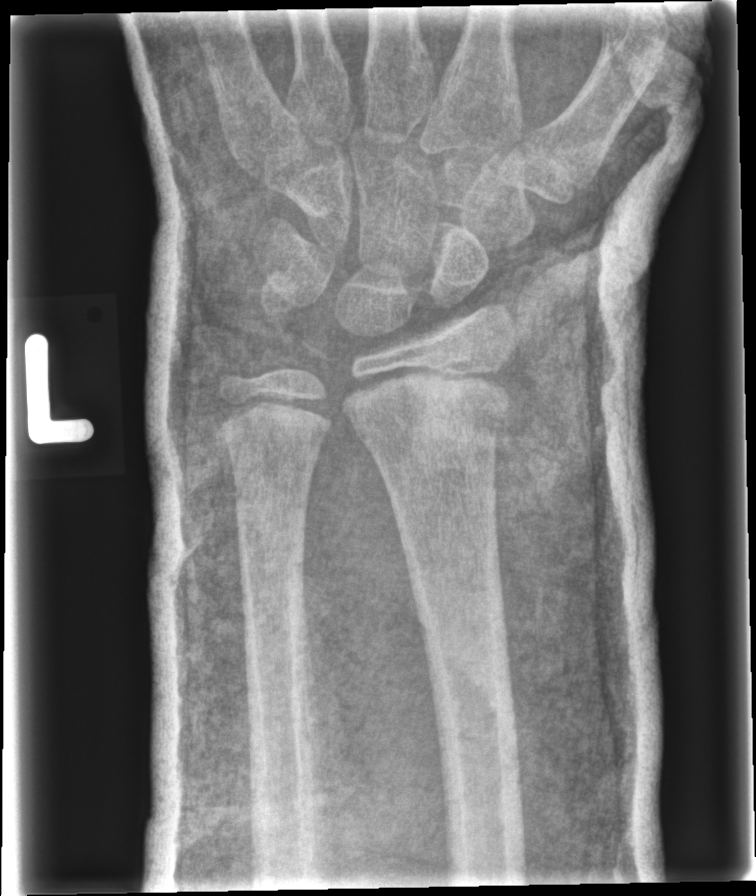

Lt plain radiograph of the wrist, frontal, pediatric patient (girl, age 9.6), in cast, image width 108.9 mm, 756x896 —
Fracture: 1 @ [349, 378, 517, 452]